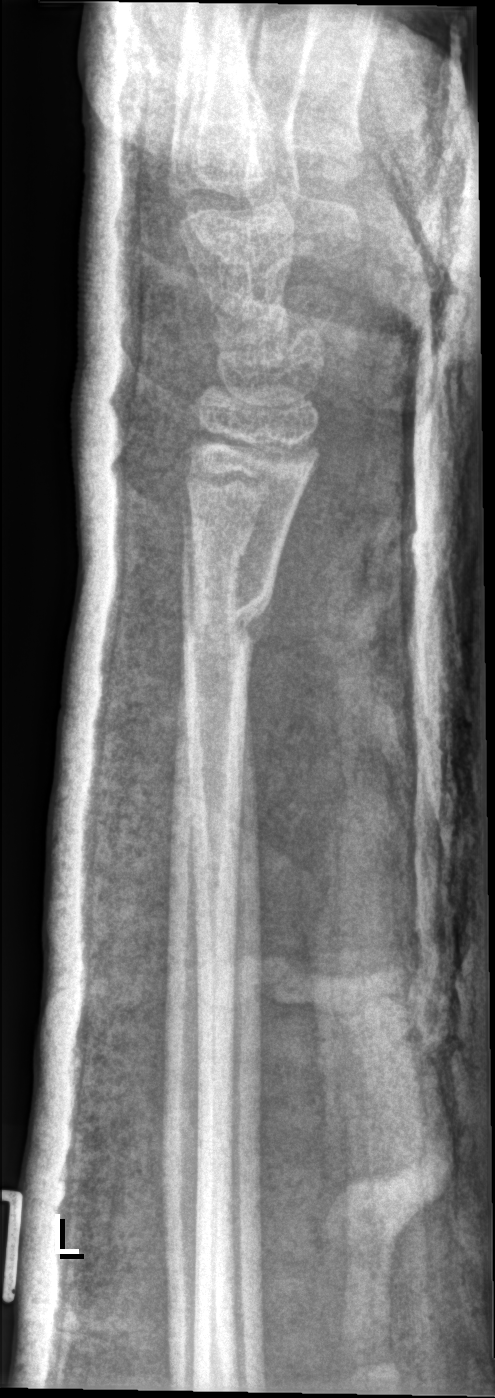

Left wrist plain radiograph of the wrist · lateral · follow-up · cast present.
* Fx identified at (179, 580, 275, 662).
* AO/OTA classification: 23-M/3.1.